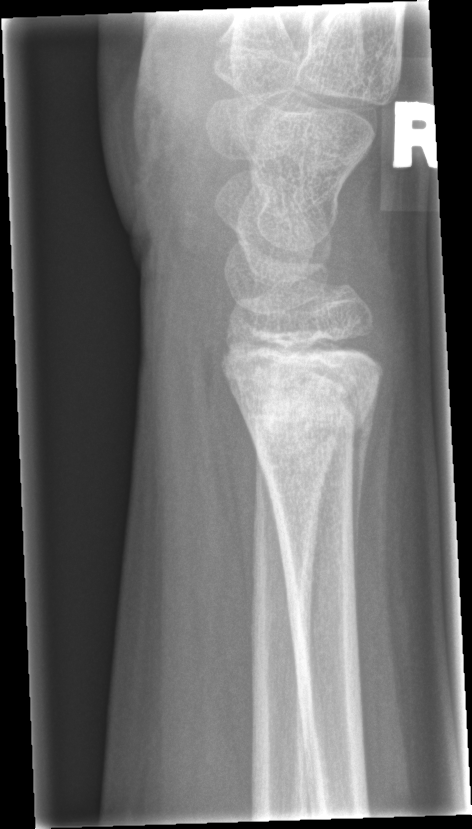

Right wrist radiograph · lateral view.
- Fx — 217,337,386,455.
- Decreased bone density (osteopenia).
- Periosteal reaction — 349,376,378,584.